Right wrist radiograph, lateral view —

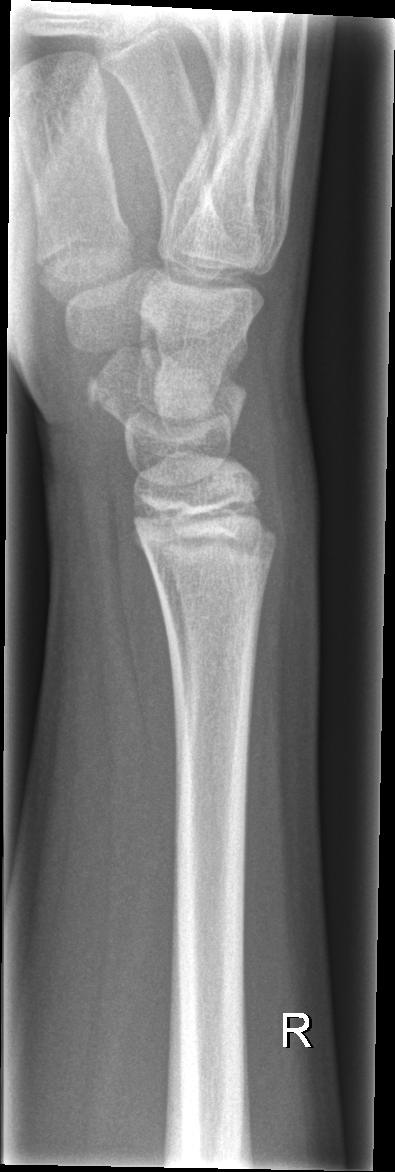
FINDINGS — No Fx annotated.